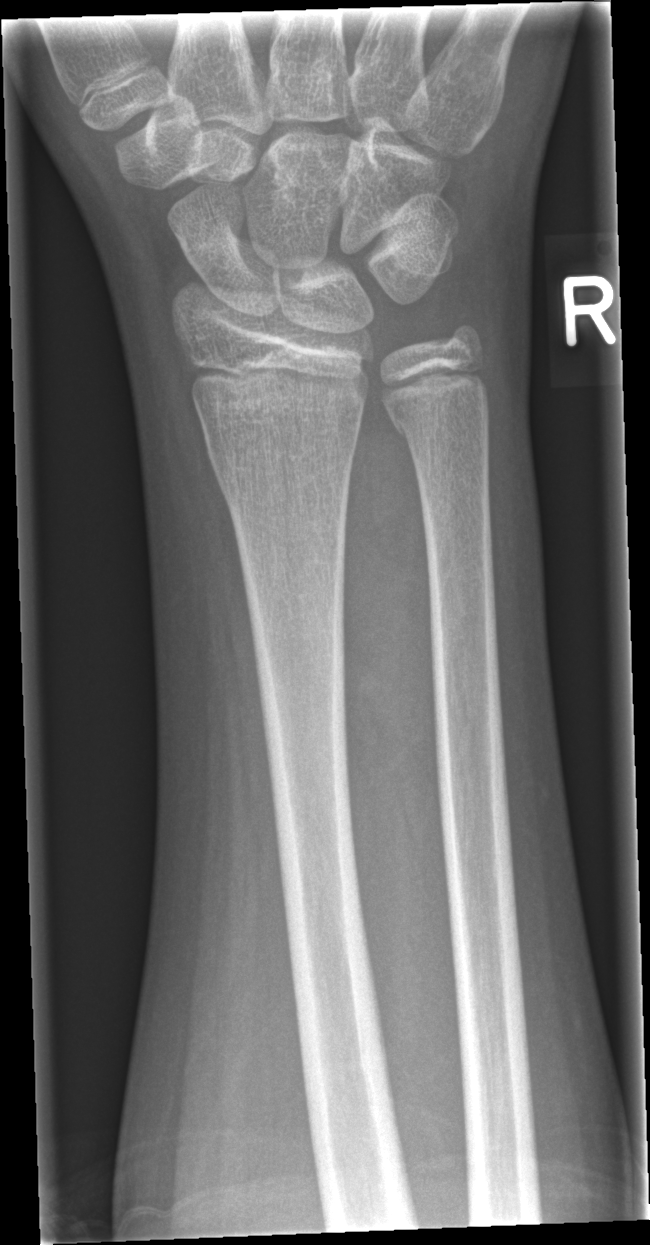

Posteroanterior view | Rt wrist radiograph | presentation radiograph —
FINDINGS — (pixel coordinates, top-left origin, xyxy) AO/OTA classification: 23-M/2.1. Fracture identified at 200 425 360 507; 388 399 492 449.